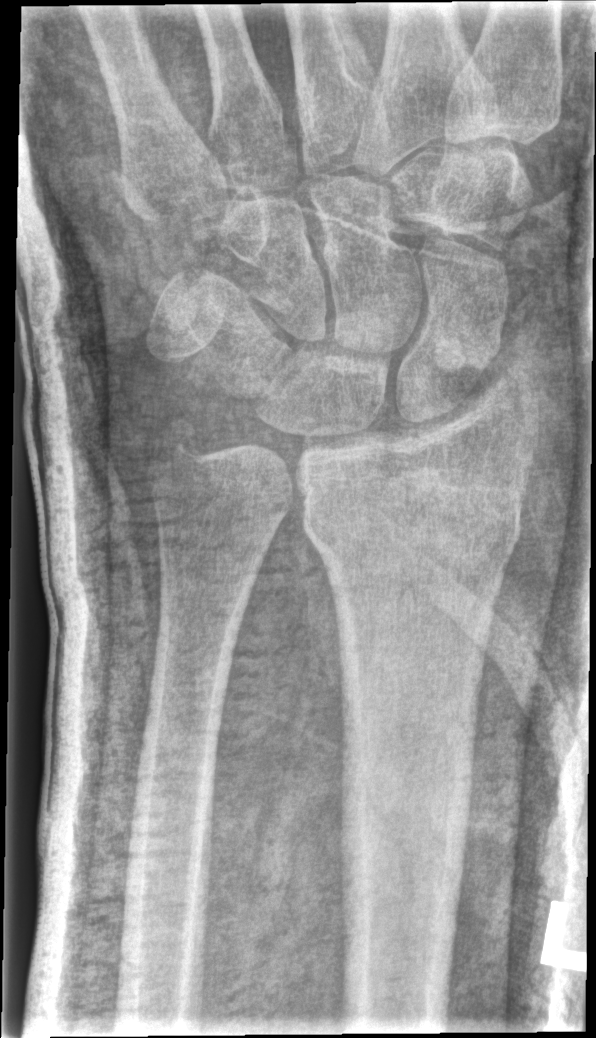 Posteroanterior projection; left wrist radiograph; age 17 y, male; cast in situ —
Bounding boxes in image-pixel xyxy.
Two fractures at (300, 482, 528, 577); (142, 410, 208, 480).